Left wrist radiograph, PA view, pediatric patient (male, age 9.4), image 67.8 mm wide:
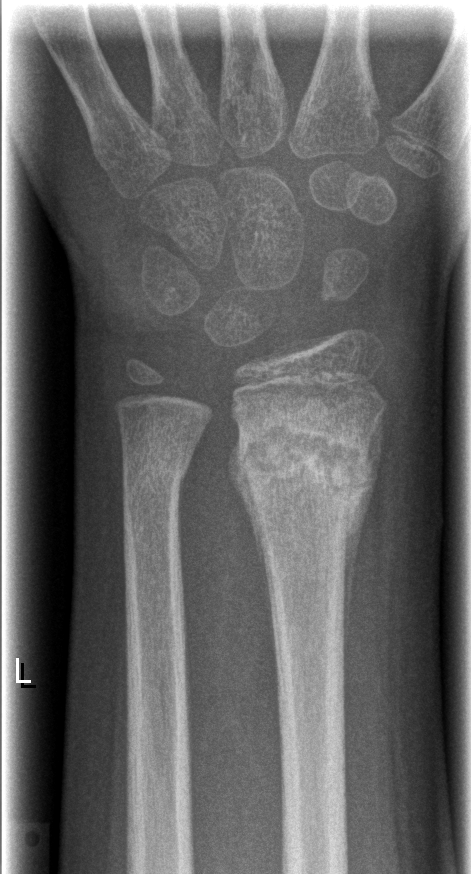 • Two fractures at <225,413>-<381,524>; <118,430>-<190,505>.
• Periosteal reaction — <340,409>-<384,664>, <229,437>-<275,637>.
• Osteopenic.